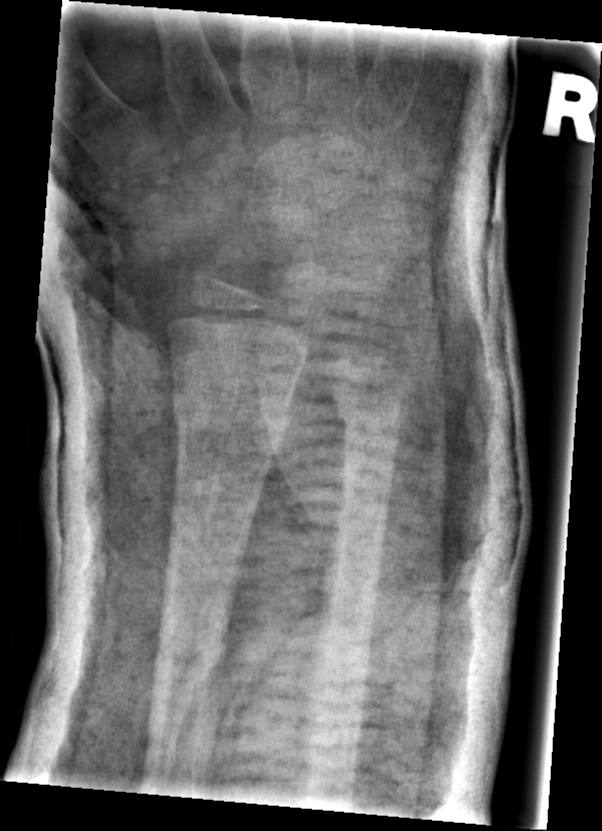

PA projection | right wrist XR | follow-up study | detector: Siemens —
(boxes as x1,y1,x2,y2 (top-left / bottom-right, pixel units))
AO/OTA: 23-M/2.1
Fracture: <168,375>-<295,458> <332,391>-<405,451>